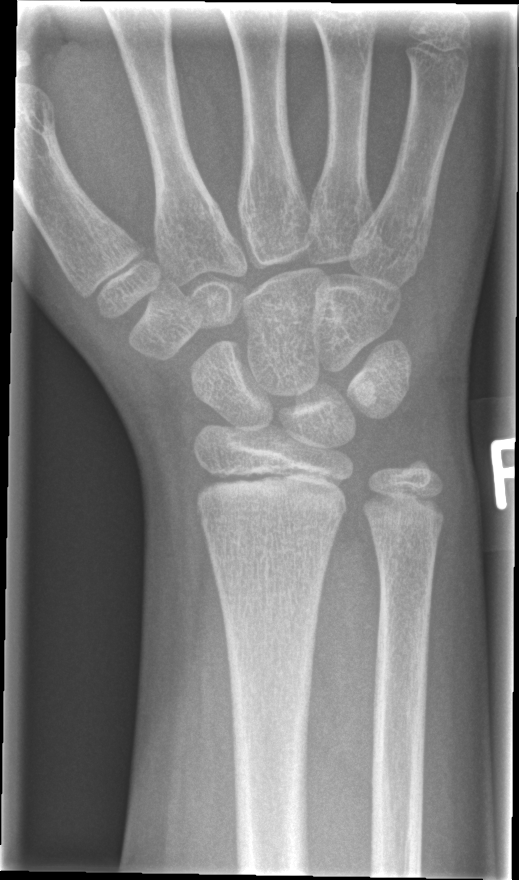
Frontal view · right wrist plain film · age 9.3 y, girl · presentation radiograph.
No fracture labeled.